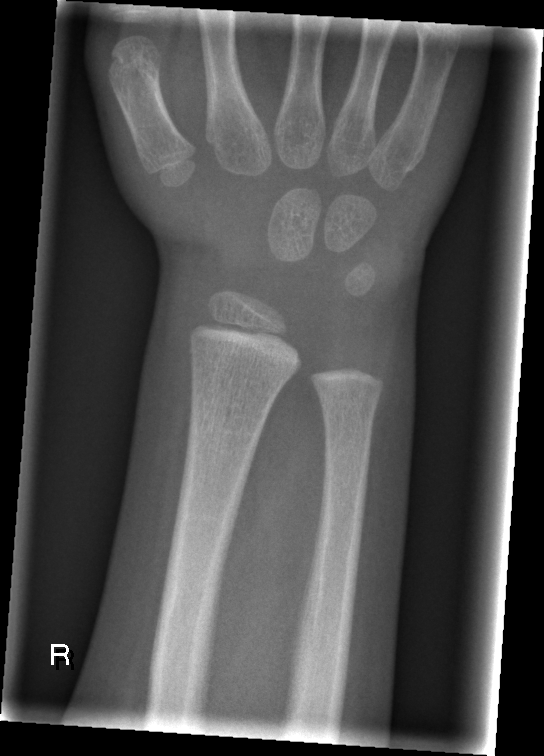

R plain radiograph of the wrist · PA · acquired on Siemens
• No fracture annotation.